Lateral | Lt pediatric wrist radiograph | initial study | detector: Siemens

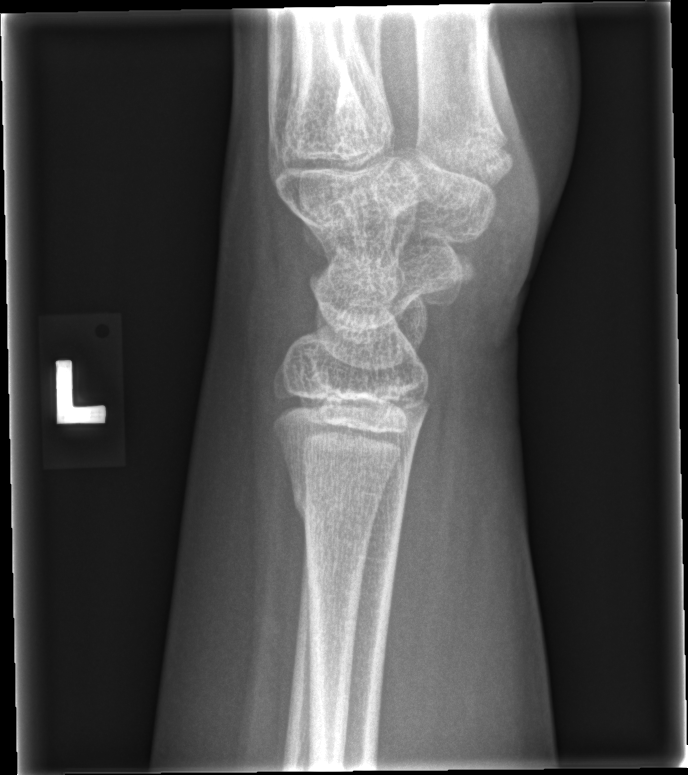
FINDINGS — (coordinates are [x1, y1, x2, y2] in image pixels) Fx — bbox(287, 473, 410, 541).